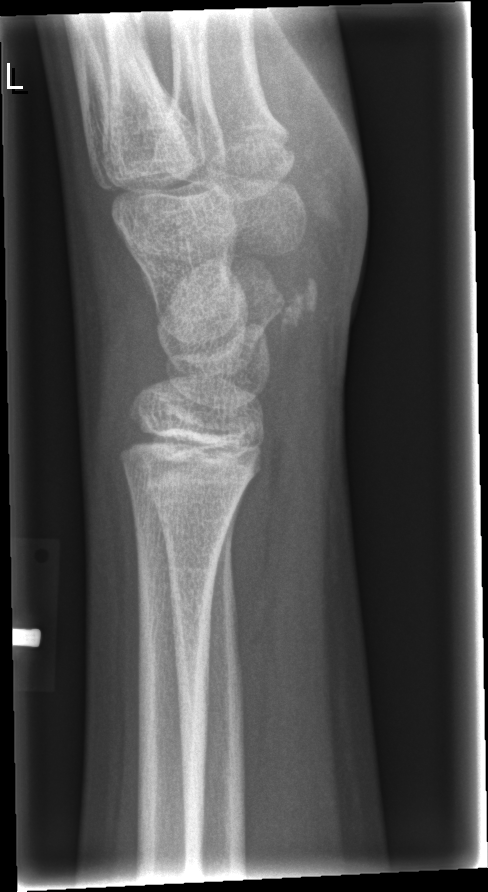 L wrist XR · lateral projection · index exam
FINDINGS: No fracture bounding box.